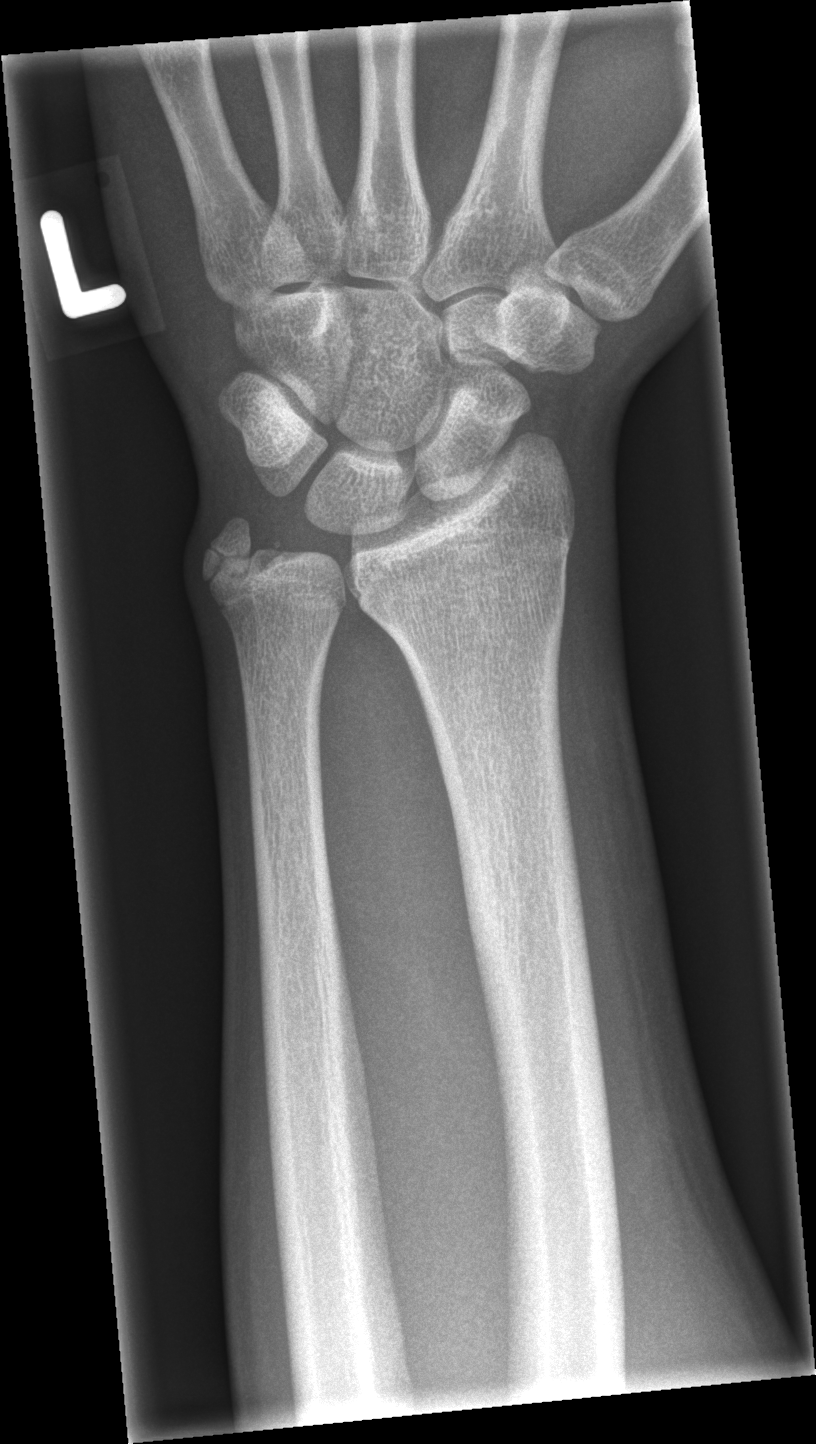

Frontal view | left wrist X-ray | boy, 15.7 yo | detector: Siemens:
bone variant = 1 @ [x1=196, y1=514, x2=283, y2=590]
fracture = none labeled